Lateral, left wrist plain radiograph of the wrist.

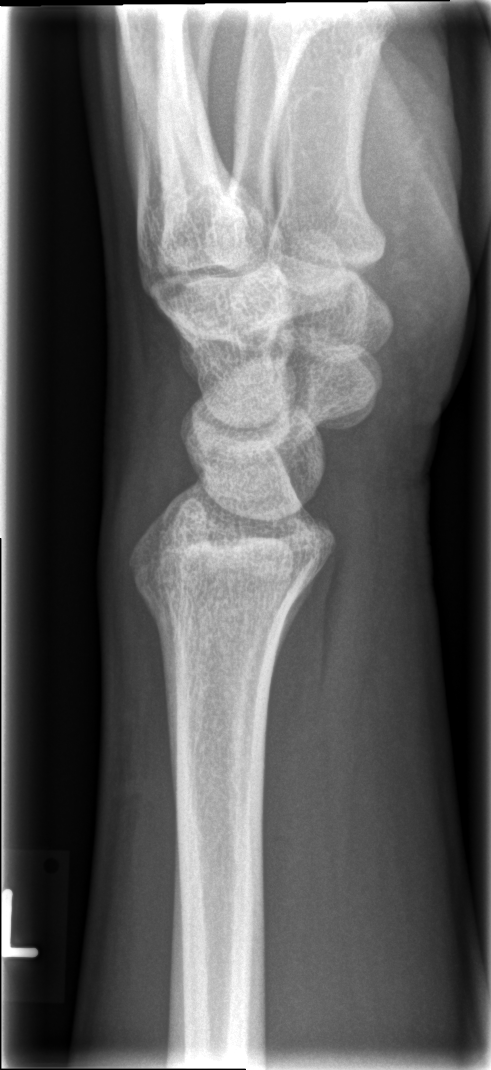
(coordinates are [x1, y1, x2, y2] in image pixels)
Fx = bbox(130, 565, 298, 654)
AO classification = 23r-M/2.1